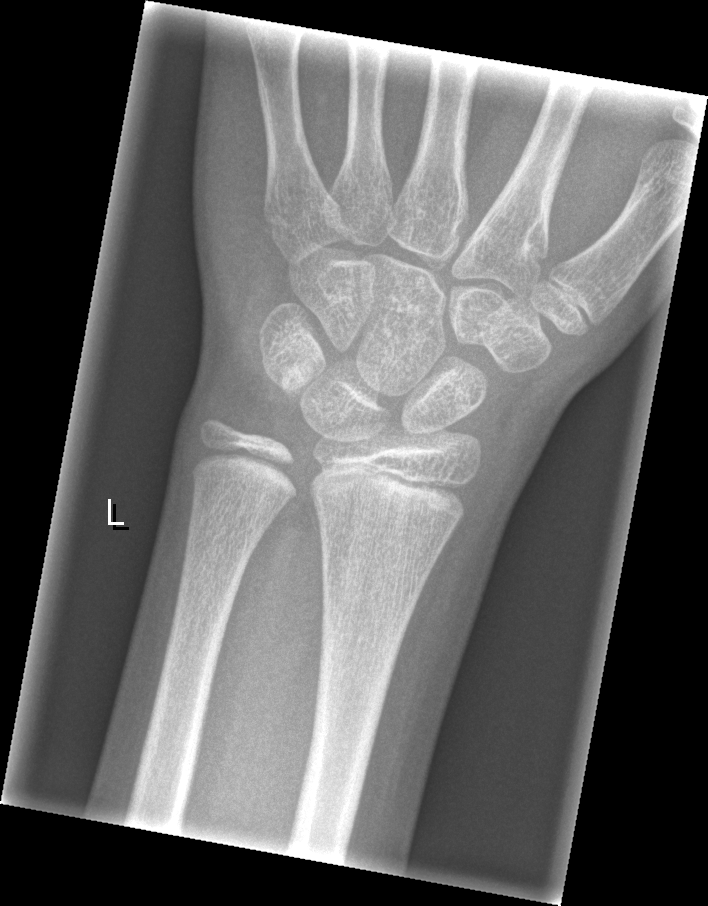
Posteroanterior projection; Lt pediatric wrist radiograph; pediatric patient (female, age 11.1); presentation radiograph —
Fracture: none labeled.